Right wrist XR; lateral view; image 67.2 mm wide; image size 467x1244.
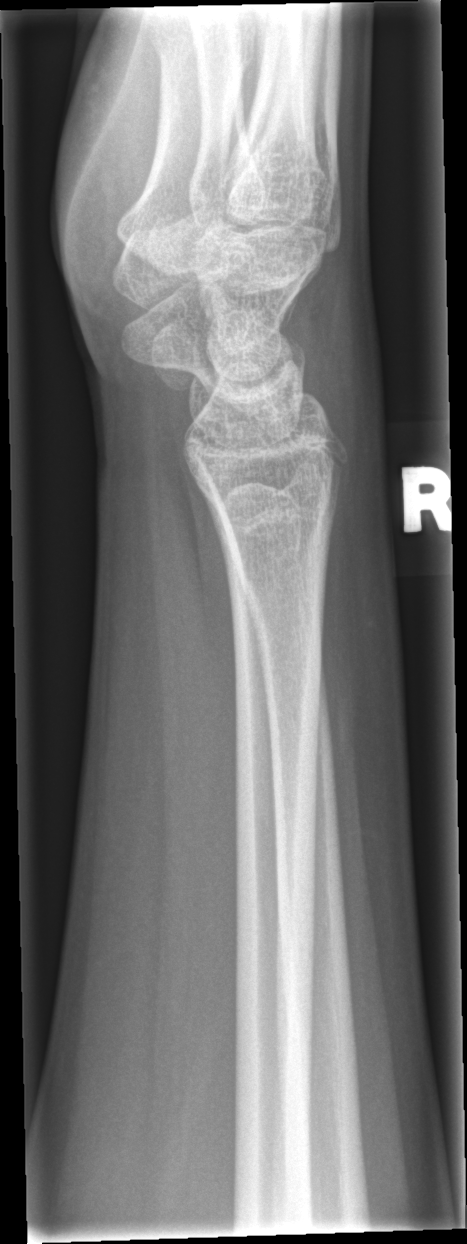 * No fracture labeled.